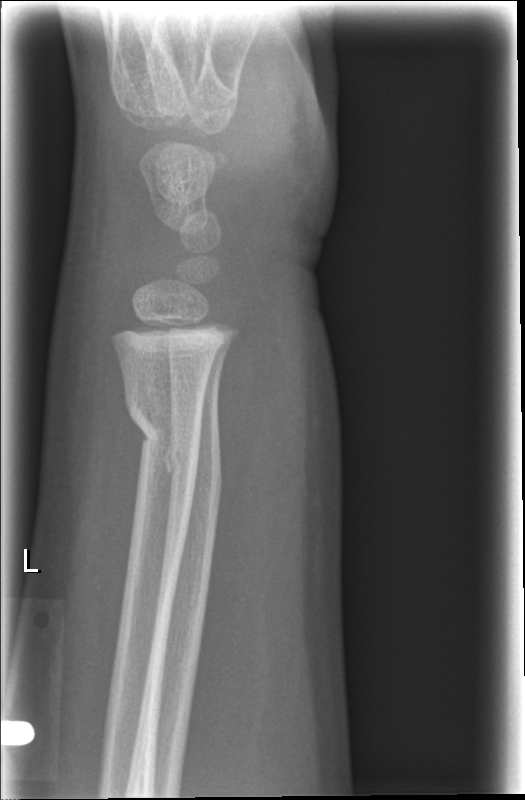

Left wrist radiograph; lat; 5.5-year-old male; Siemens —
Bounding boxes in image-pixel xyxy. Fx — 123 395 206 487 | 160 436 224 506. Pronator sign identified at 210 311 272 564. AO code 23-M/2.1.